Lateral view | Rt wrist X-ray | 13y M | initial study | 398 by 1182 pixels
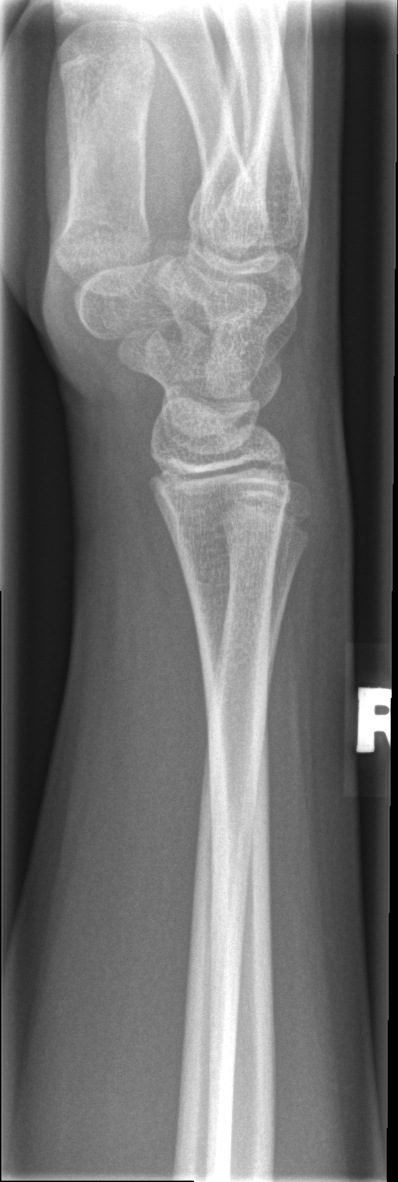
Findings: Fx: none.